Rt pediatric wrist radiograph, lateral view, boy, 13.3 yo, image size 484x738

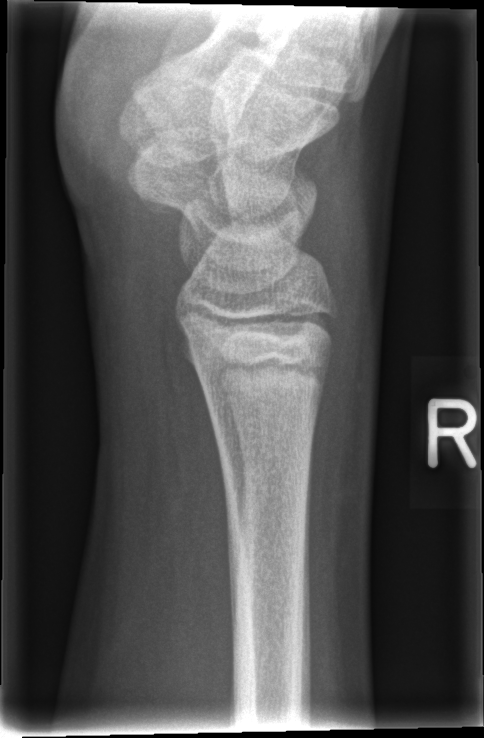

FINDINGS: No fracture annotation.